Lat | left wrist pediatric wrist radiograph
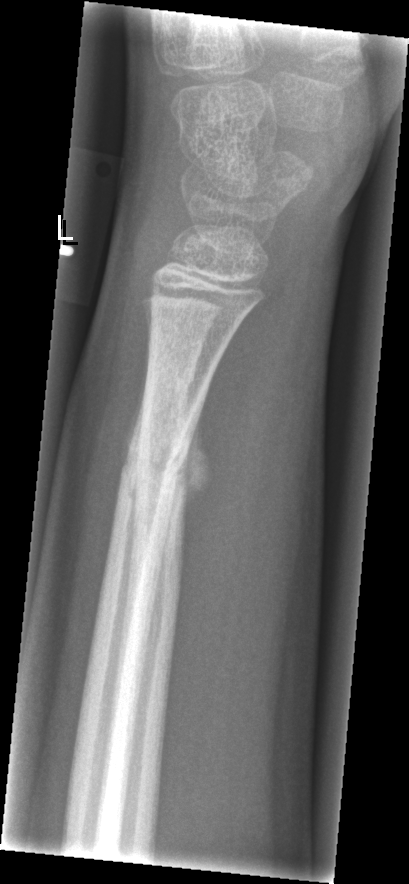
* Reduced bone mineral density.
* Periosteal thickening — (left=171, top=408, right=214, bottom=519).
* Two Fx at (left=115, top=439, right=206, bottom=512), (left=139, top=359, right=199, bottom=402).